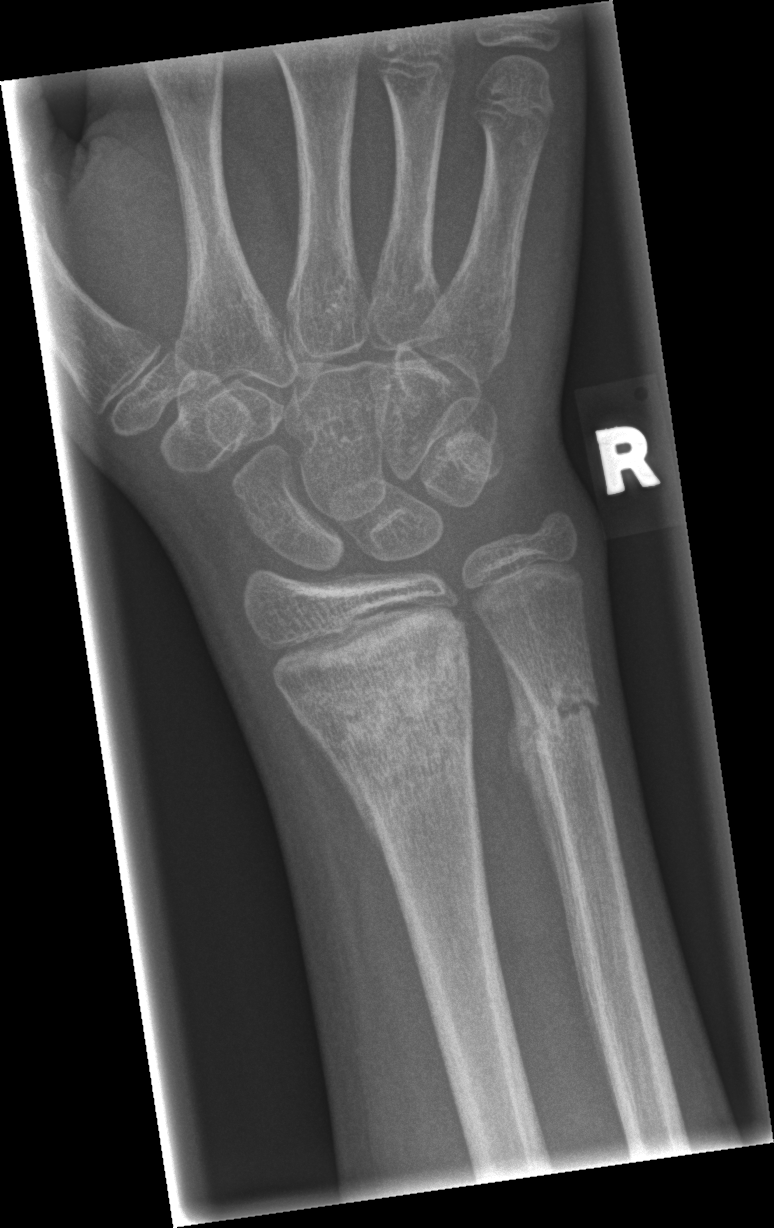
Posteroanterior projection | R pediatric wrist radiograph | subsequent exam | image size 774x1228:
(coordinates are [x1, y1, x2, y2] in image pixels)
Periosteal thickening: (left=496, top=640, right=614, bottom=1085)
AO classification: 23-M/3.1
Fracture: 2 @ (left=281, top=629, right=478, bottom=822) (left=511, top=654, right=610, bottom=758)